Rt wrist X-ray | frontal projection.
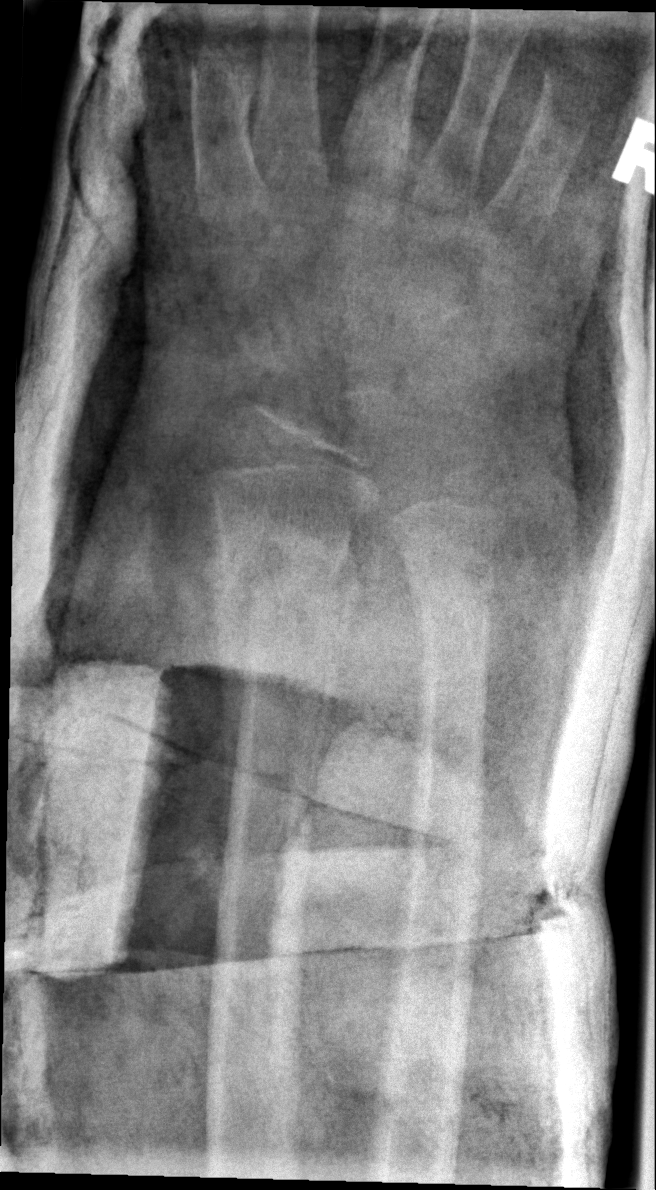

{"fracture": "215,532,371,683\n  405,562,502,647", "ao": "23r-M/3.1; 23u-M/2.1"}